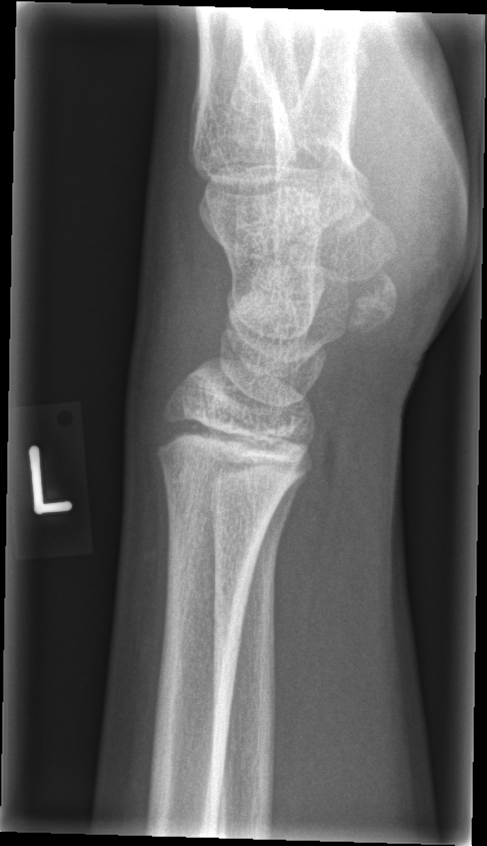
Lt wrist plain film · lateral projection.
No Fx annotated.